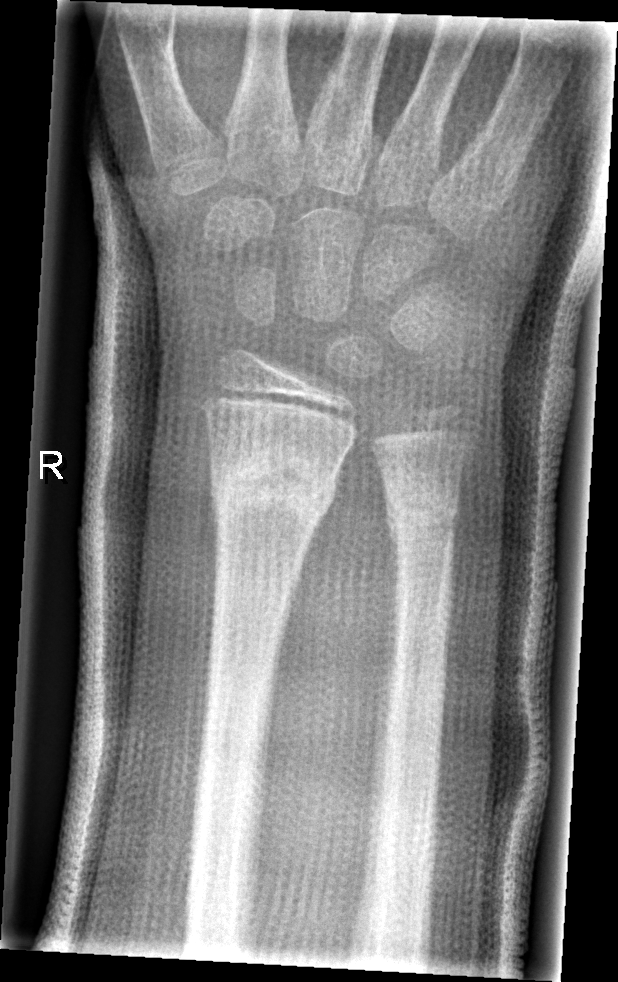

Right wrist plain film; PA projection; 8.4-year-old boy:
AO classification: 23-M/2.1
Fx: (208, 448, 341, 526) (378, 470, 461, 545)